Rt wrist XR, AP projection, 10.6-year-old boy, index exam, 598 x 1162 px —
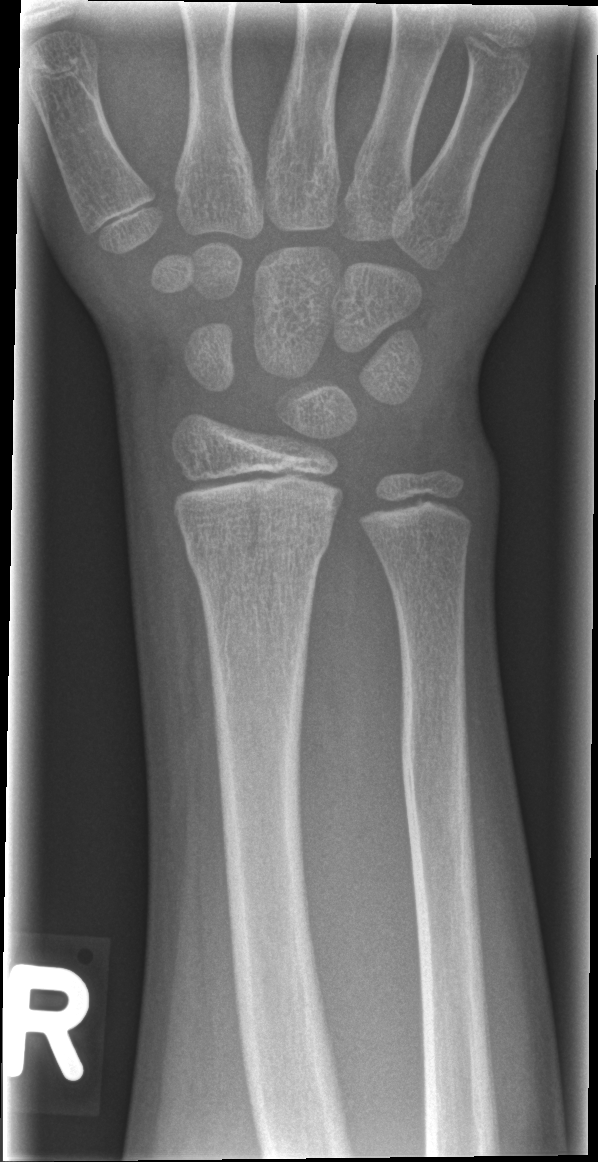
{"fracture": "1 @ 178 511 335 576", "ao": "23r-M/2.1"}